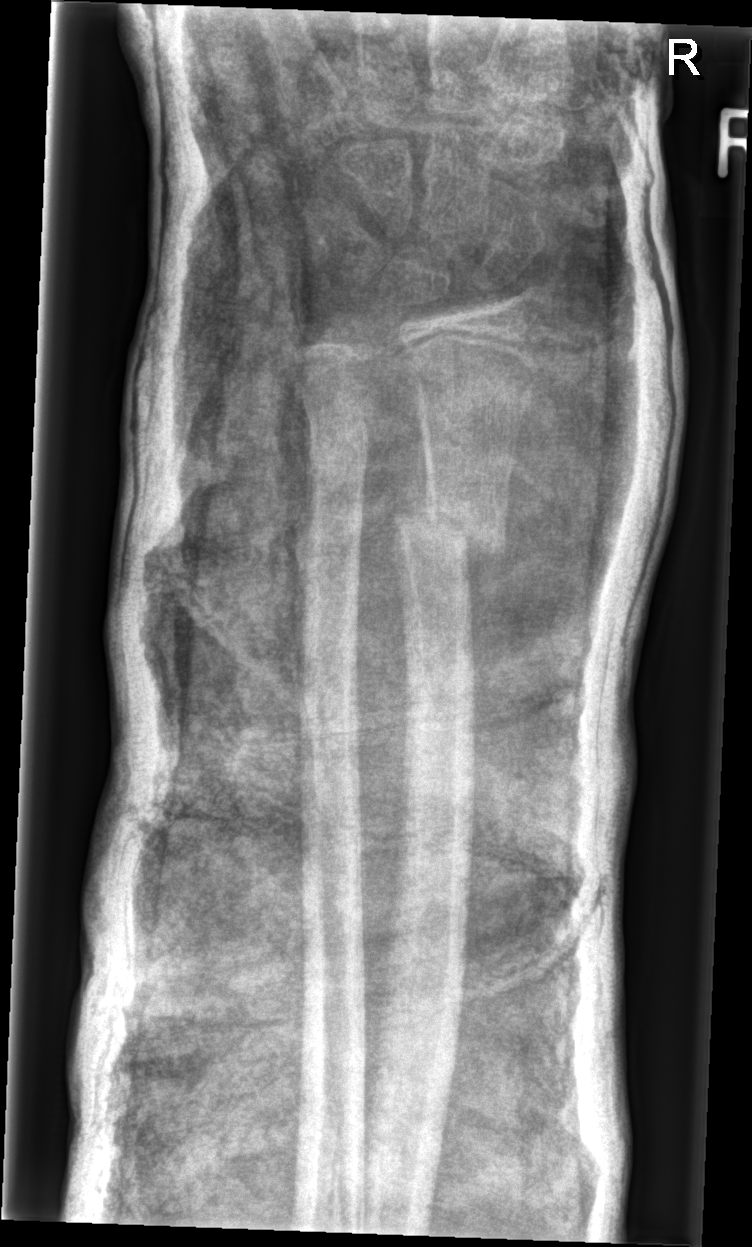 PA/AP view; Rt wrist plain film; age 9.3 y, female; cast in situ
Fx identified at (387, 492, 511, 570).
Fracture classified AO/OTA 23r-M/3.1; 23u-M/2.1.